PA view; L plain radiograph of the wrist; age 13.3 y, male

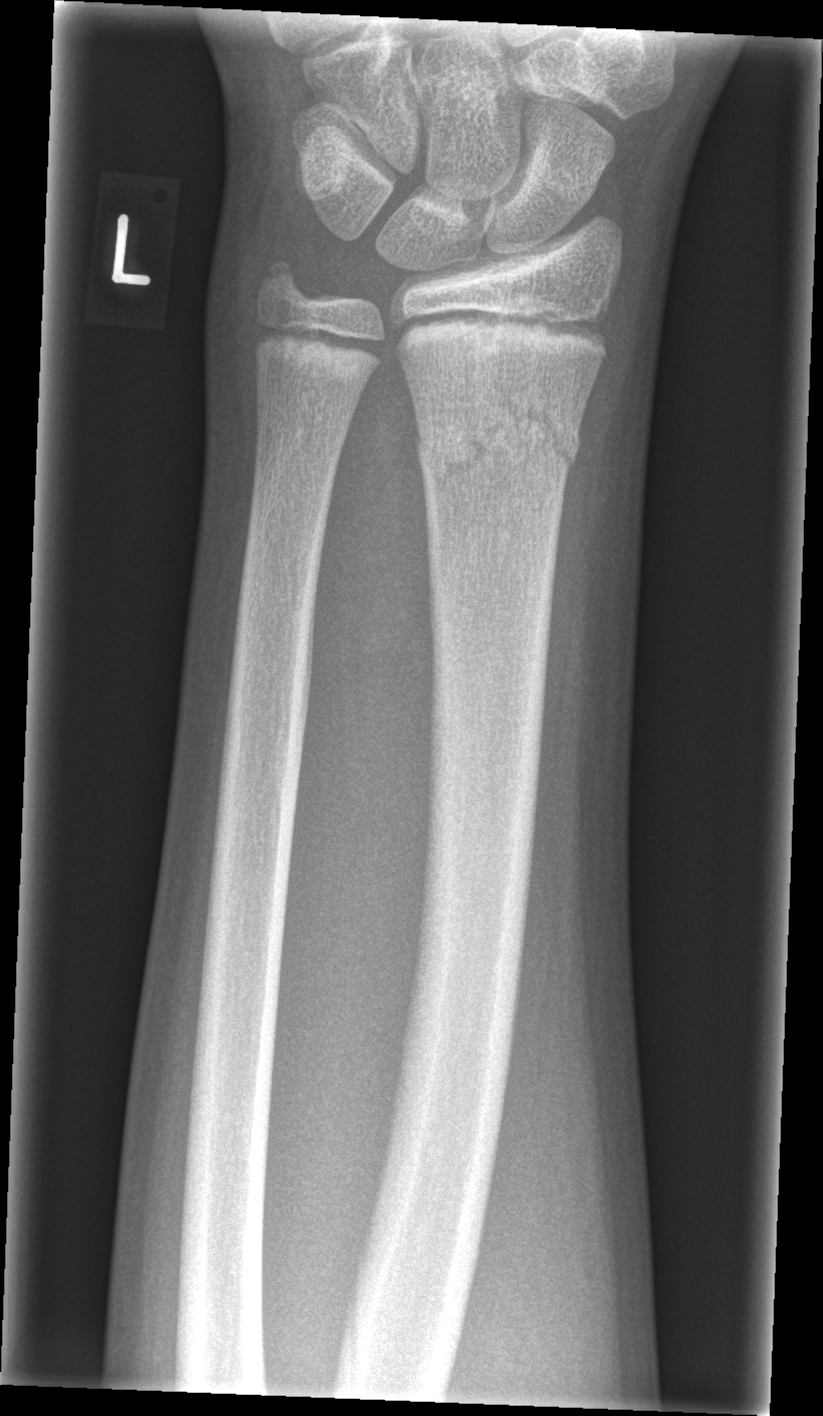 AO classification = 23r-M/3.1; 23u-E/7
Fracture = [409, 378, 589, 503], [250, 250, 321, 313]